Rt plain radiograph of the wrist | PA view — 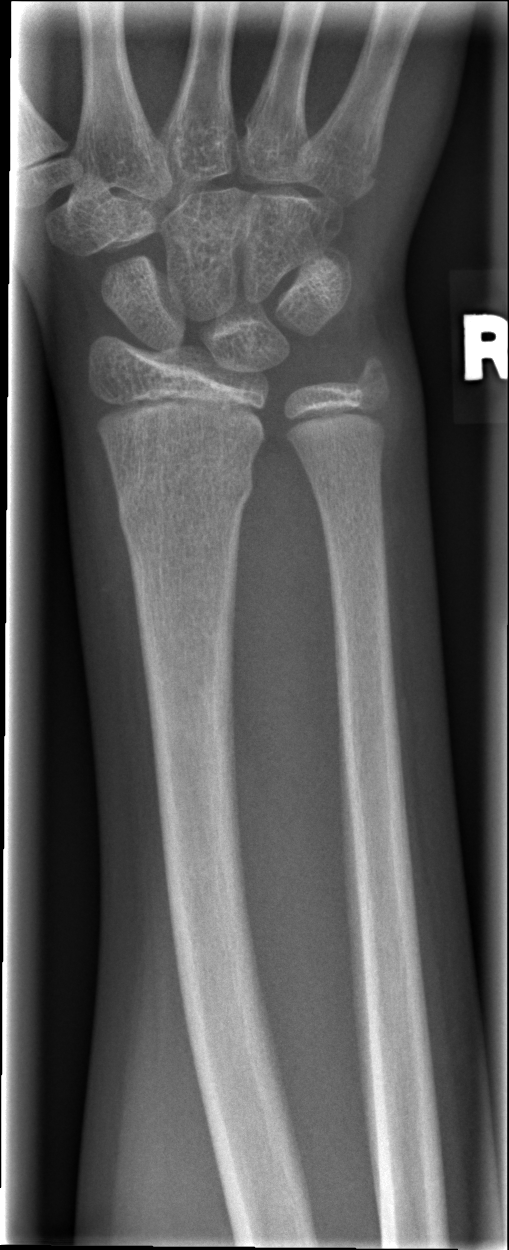 AO code = 23r-M/2.1; 23u-E/7
Fracture = 2 @ [x1=114, y1=452, x2=256, y2=546], [x1=349, y1=338, x2=400, y2=408]